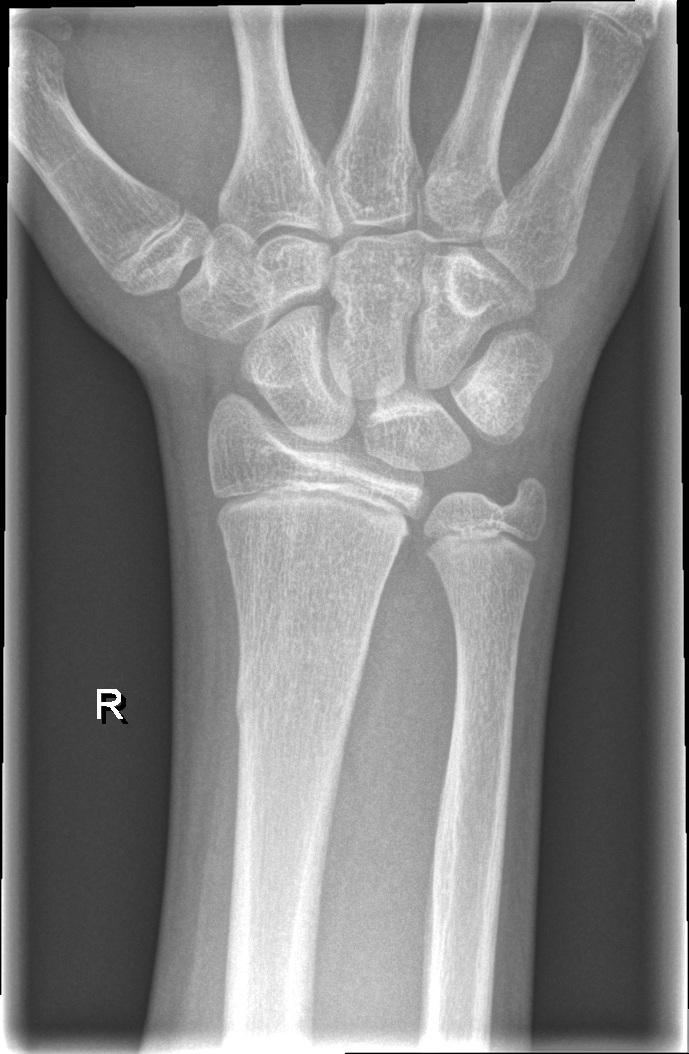 Posteroanterior projection; right wrist X-ray
Findings: (coordinates are [x1, y1, x2, y2] in image pixels) Fracture: [x1=227, y1=655, x2=367, y2=745].